Left wrist plain film | lat view | 14.4-year-old boy | follow-up study — 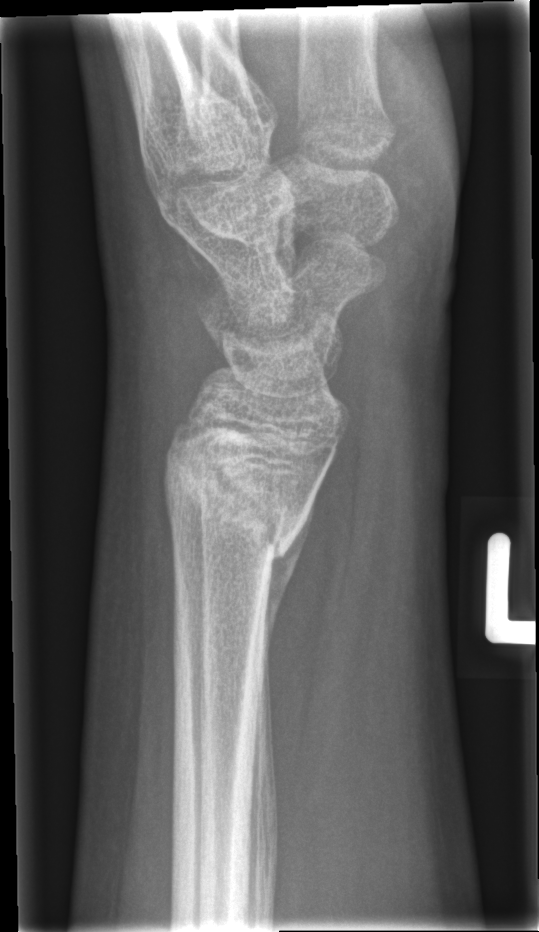 ao: 23r-M/3.1
fracture: <160,424>-<314,562>
periostealreaction: <253,484>-<320,741>